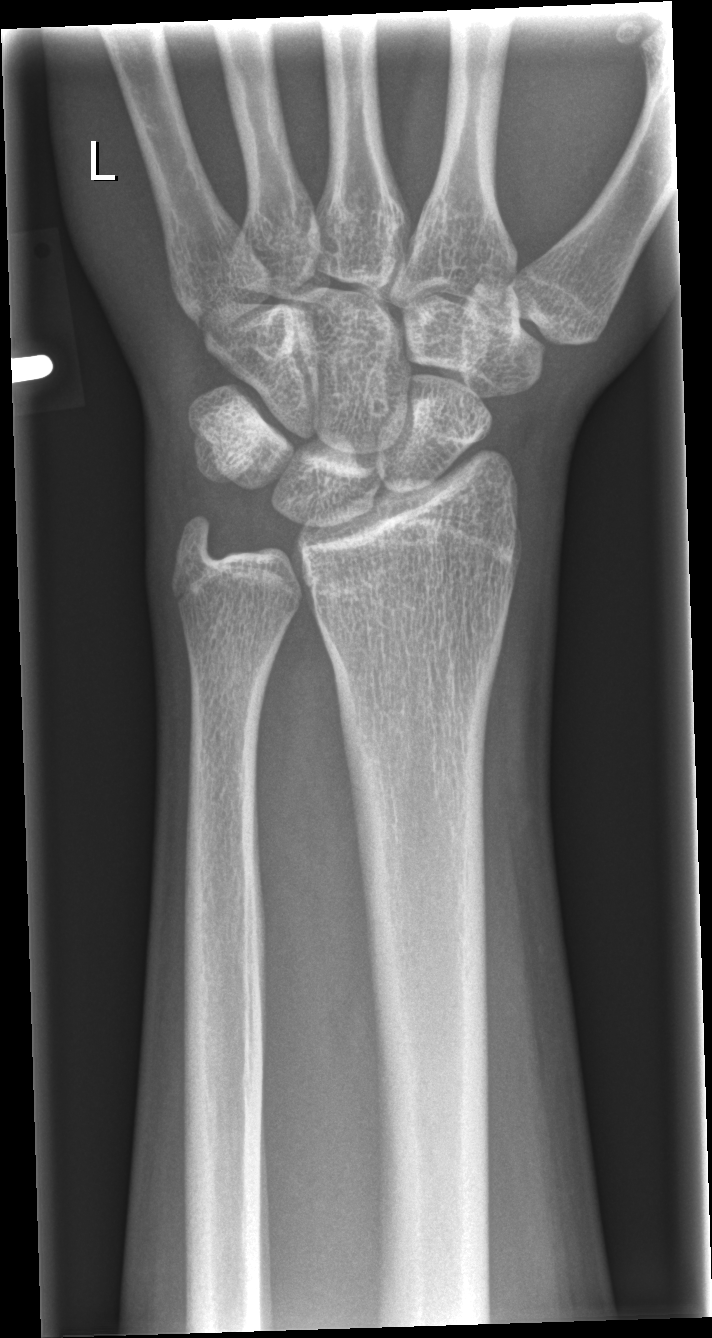 L plain radiograph of the wrist · frontal view · image size 712x1338:
Fracture: none labeled.